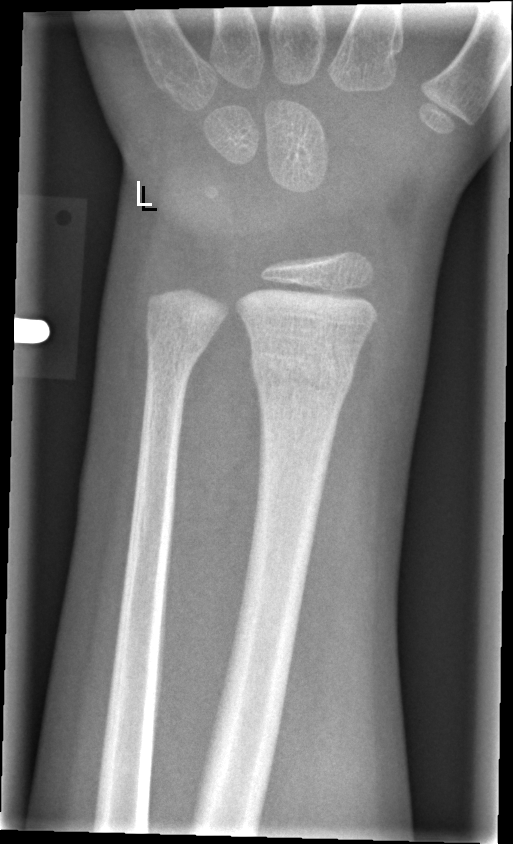

Left plain radiograph of the wrist · posteroanterior · male, 6.1 yo —
AO classification: 23-M/2.1
Fx: 2 @ [x1=247, y1=346, x2=355, y2=404], [x1=141, y1=324, x2=211, y2=371]